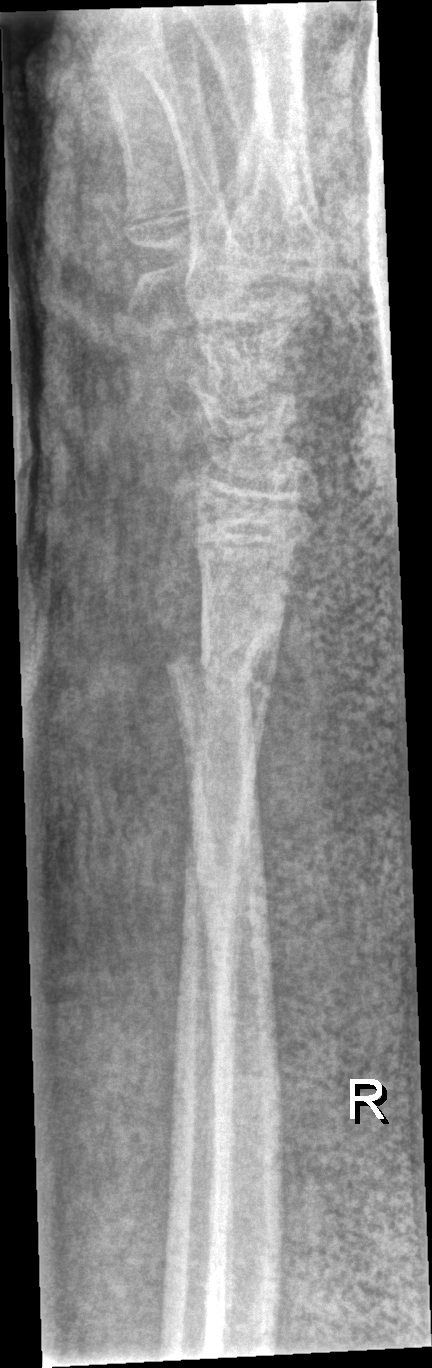

Right wrist XR; lat projection; age 12.4 y, female; in cast.
Boxes as x1,y1,x2,y2 (top-left / bottom-right, pixel units). Fracture identified at 164,630,282,735. AO/OTA classification: 23r-M/3.1.